Lat view; left wrist plain film; 16.5-year-old male —
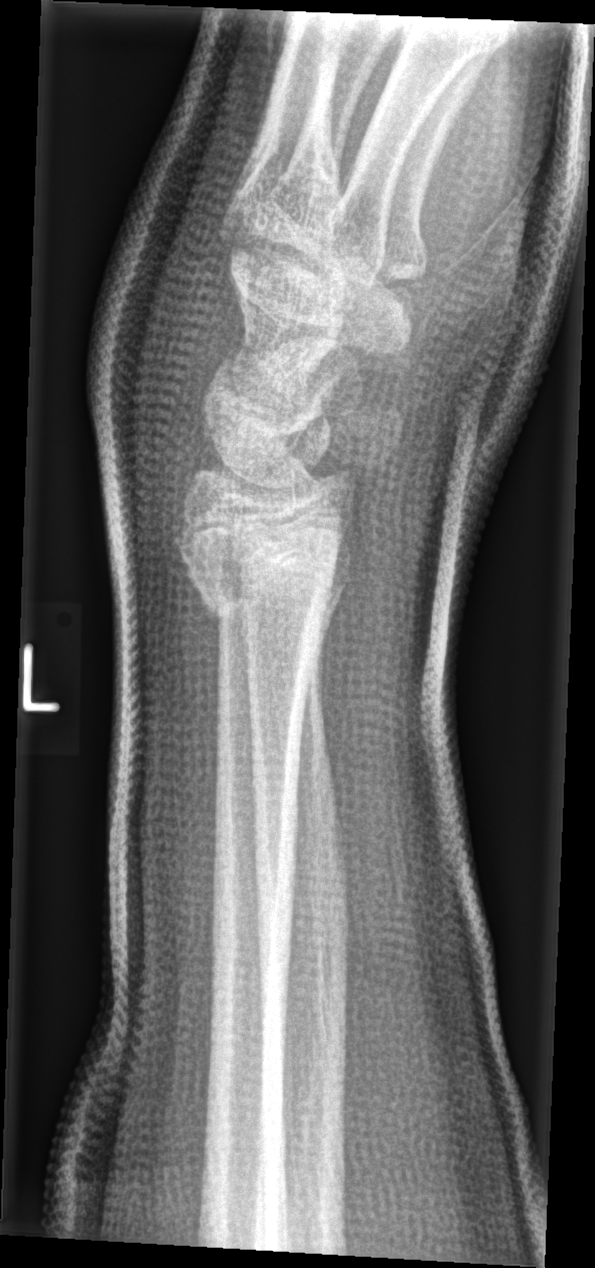

Boxes as x1,y1,x2,y2 (top-left / bottom-right, pixel units). AO/OTA classification: 23r-M/3.1; 23u-E/7. One Fx at <174,513>-<349,628>.